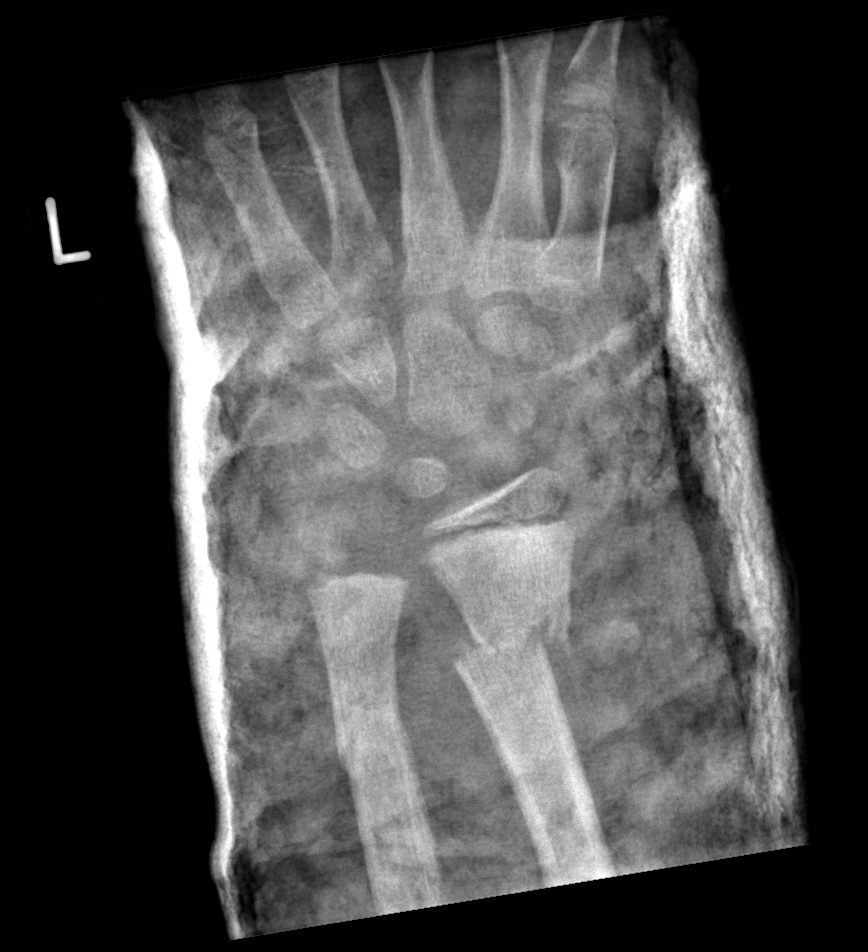 Left wrist radiograph | frontal | cast present | 868x952 —
- Coordinates are [x1, y1, x2, y2] in image pixels.
- AO/OTA classification: 23r-M/3.1; 23u-M/2.1.
- Fx identified at (left=449, top=592, right=573, bottom=686) (left=334, top=694, right=412, bottom=773).